Right wrist radiograph · PA/AP view

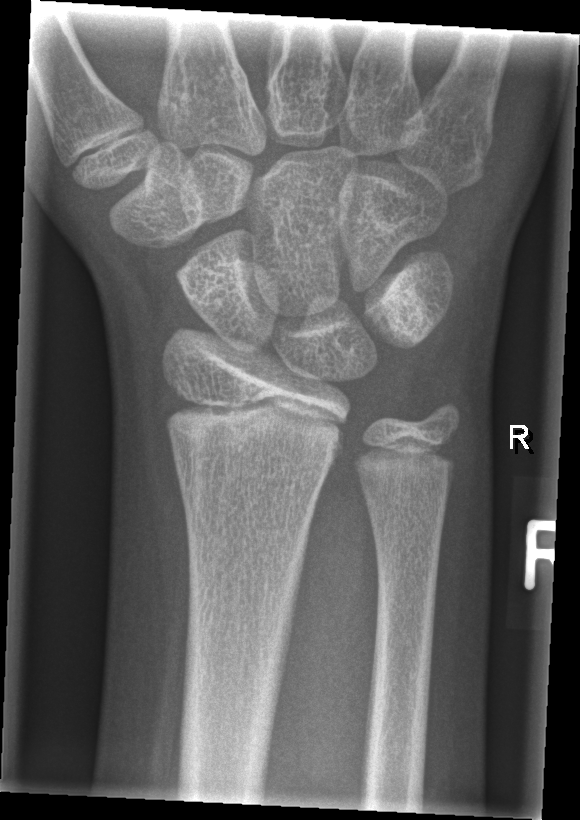   fracture: none labeled